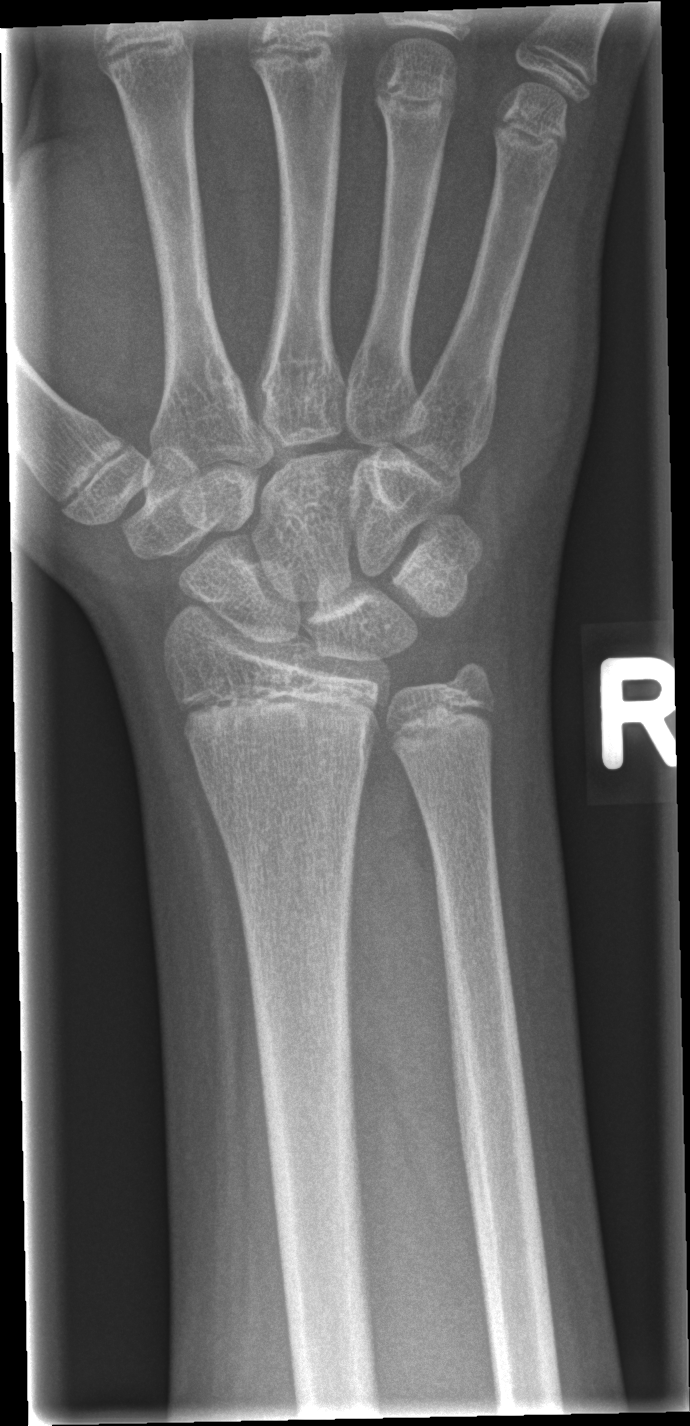 AP projection; right wrist radiograph; boy, 13.5 yo —
No Fx annotated.